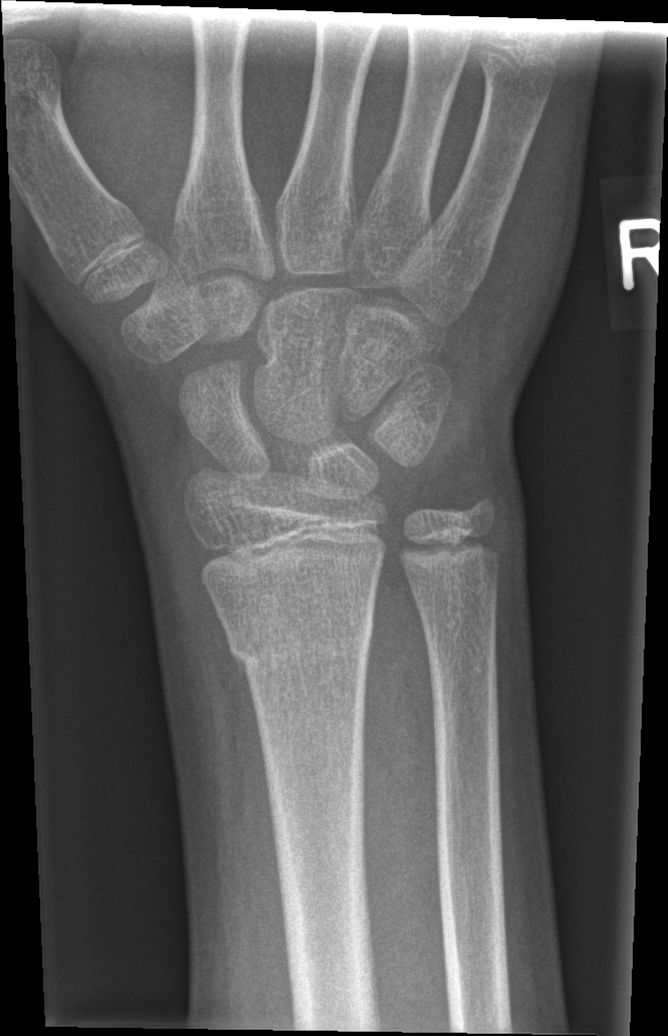
R wrist plain film; posteroanterior projection; detector: Siemens —
Fracture: 1 @ 226,616,375,682
AO/OTA: 23r-M/2.1